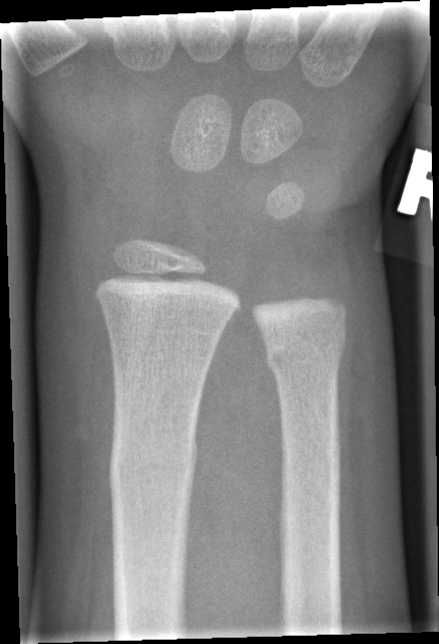
Right wrist X-ray · frontal view · pediatric patient (boy, age 3.8) · Siemens.
Fx = 2 @ bbox(107, 430, 200, 496), bbox(263, 326, 348, 380)
AO/OTA = 23-M/2.1